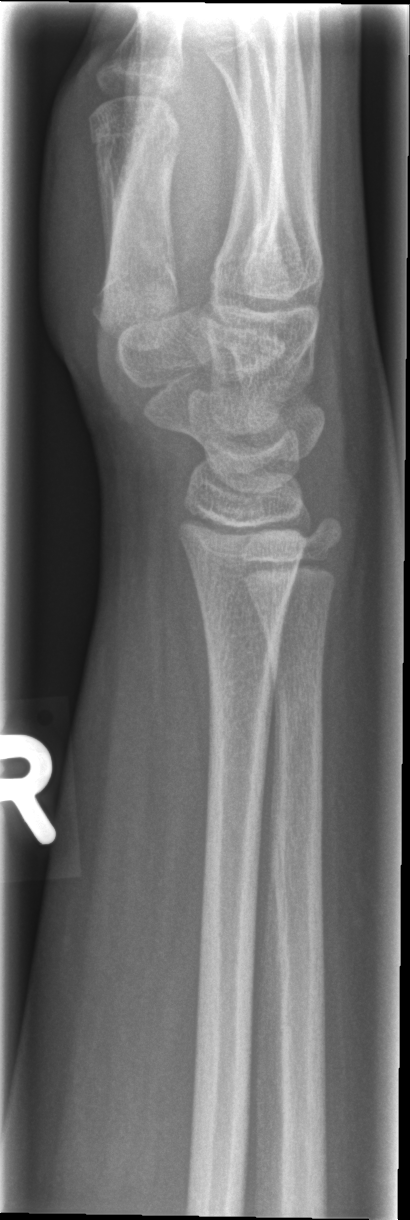

Right wrist X-ray; lat projection; initial study
Q: Is there a fracture?
A: No fracture labeled